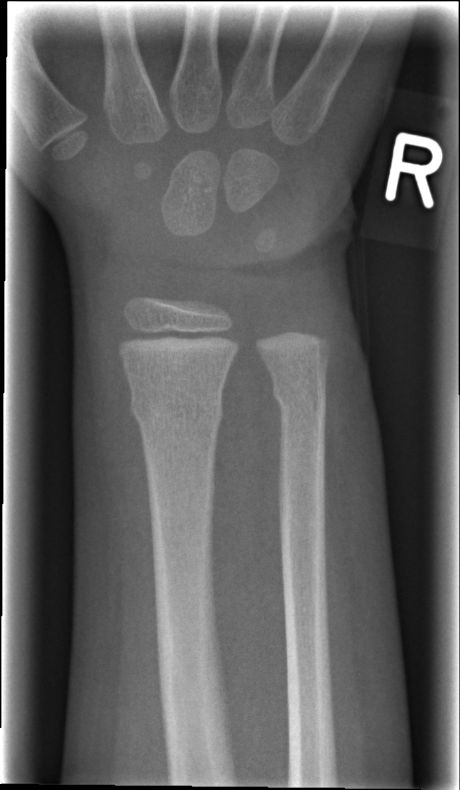 Rt wrist radiograph | PA/AP | index exam | 460 x 790 px —
fracture: 2 @ (127, 384, 226, 435); (269, 372, 331, 420)
AO/OTA: 23-M/2.1